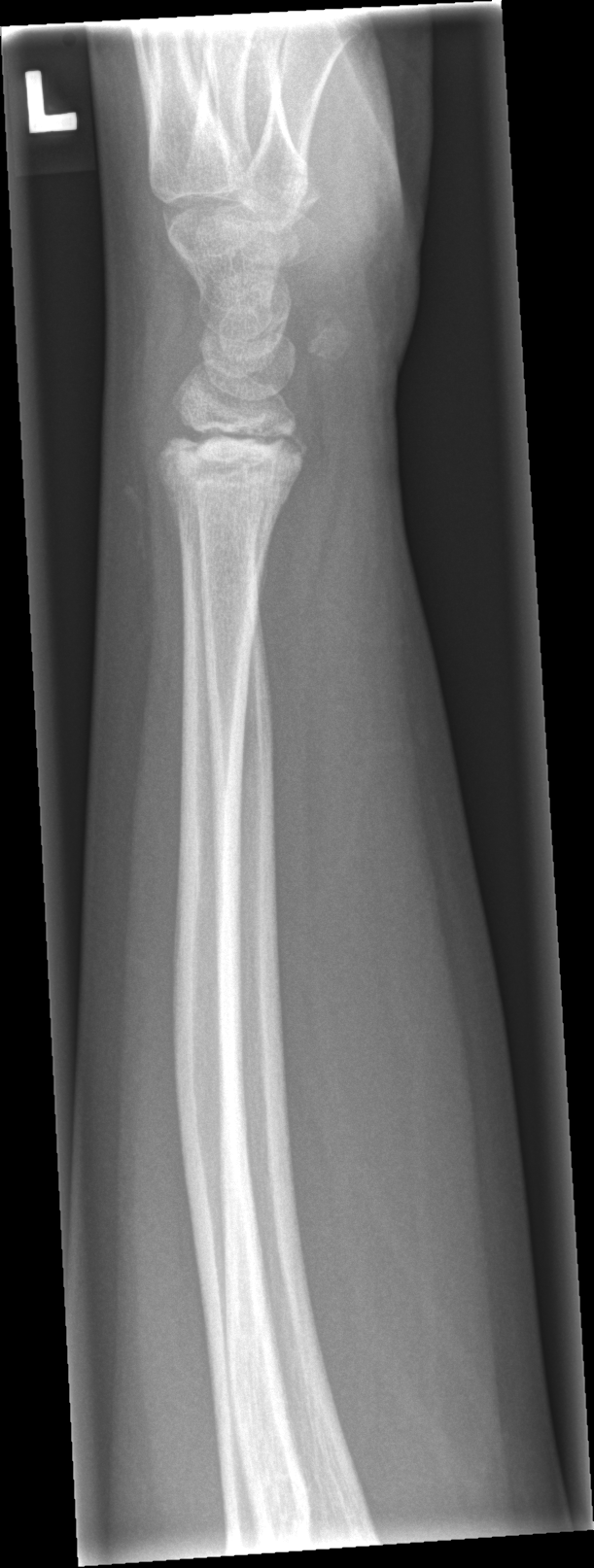 Left wrist radiograph, lat projection, boy, 11.1 yo, Siemens, image width 88.0 mm
• One fracture at <151,418>-<311,517>.